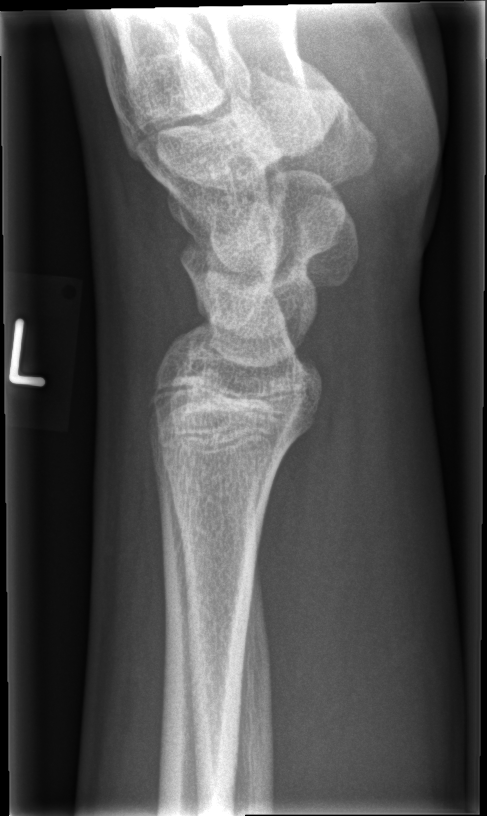

L wrist XR, lat projection, 16.2-year-old boy, image size 487x816 —
No fracture bounding box.